L wrist plain film, lat projection, cast present:
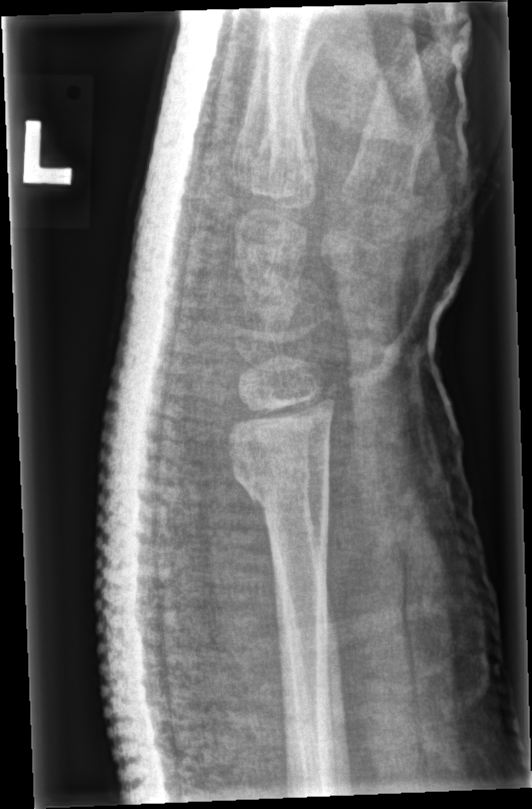
• Pixel coordinates, top-left origin, xyxy.
• Two fractures at (left=227, top=453, right=333, bottom=523) (left=257, top=447, right=315, bottom=496).
• AO code 23-M/2.1.